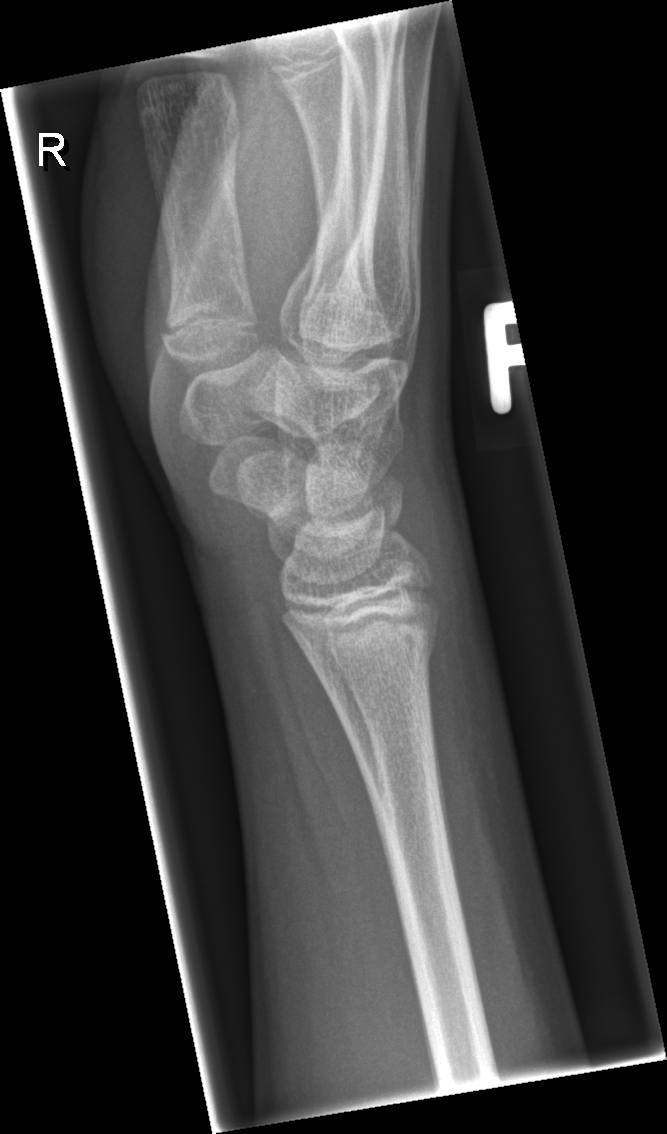
R wrist X-ray; lateral; 14.2y M; image size 667x1134:
{"_coords": "boxes as x1,y1,x2,y2 (top-left / bottom-right, pixel units)", "fracture": "[x1=306, y1=610, x2=444, y2=688]", "ao": "23r-M/2.1"}